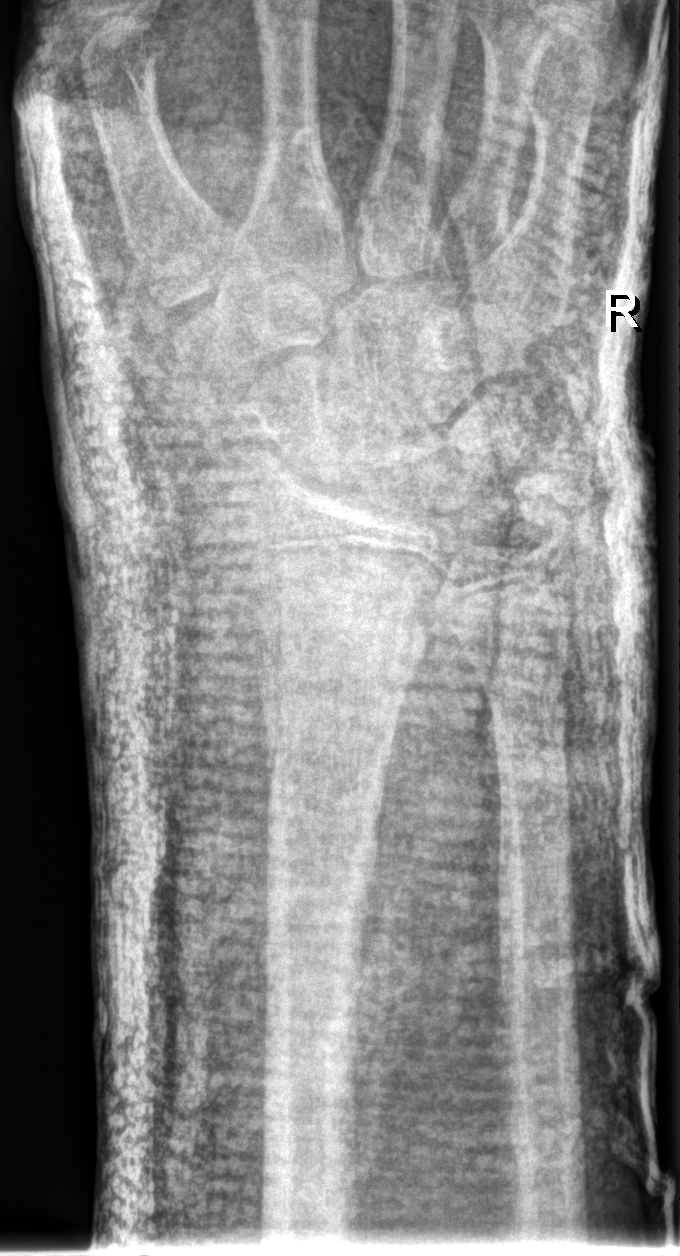 Right wrist radiograph · AP view · imaged through cast · image width 97.9 mm —
{"fracture": "present but not clearly seen in this view"}